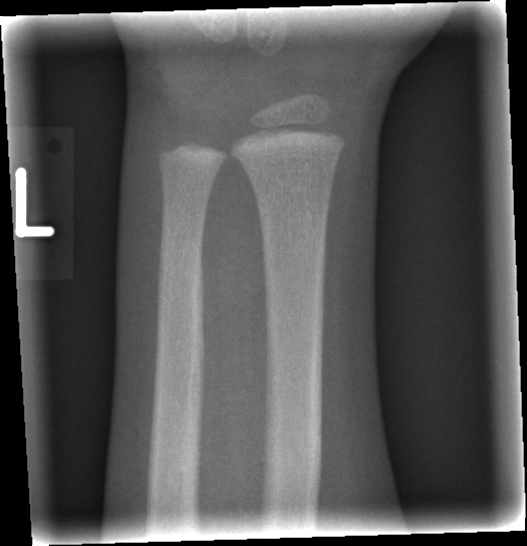 PA view; left wrist radiograph; detector: Siemens; 527 by 546 pixels
Fracture = none labeled